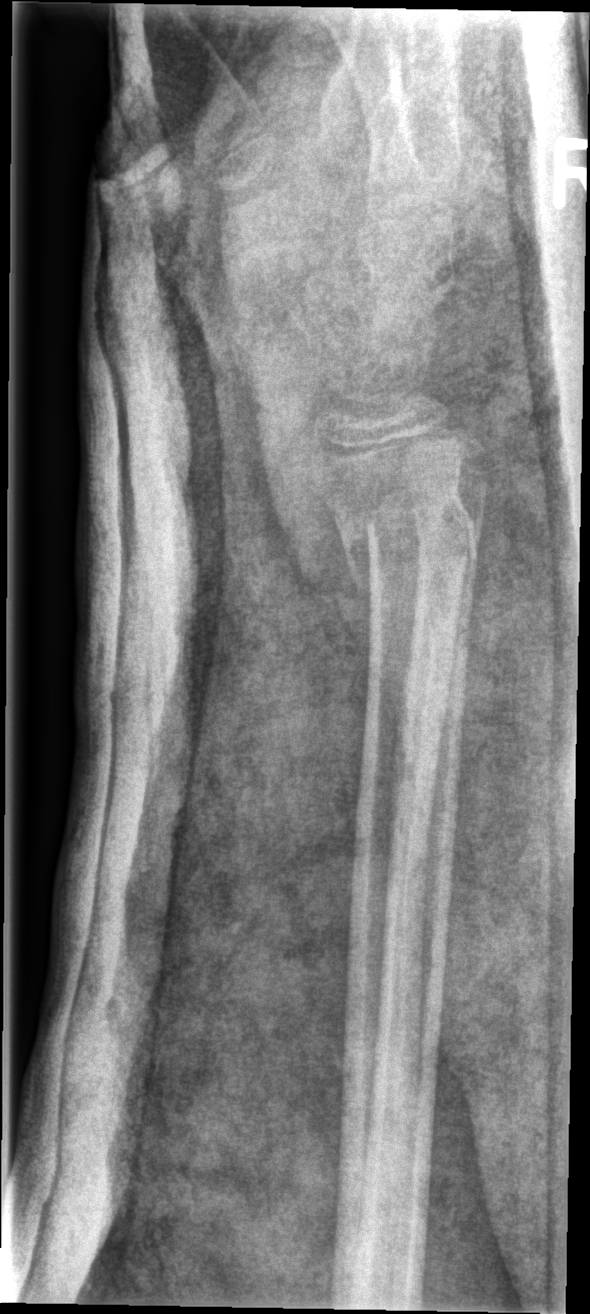

Right wrist XR; lateral projection; 11.9y M:
Findings: Fx identified at 339 481 485 597.